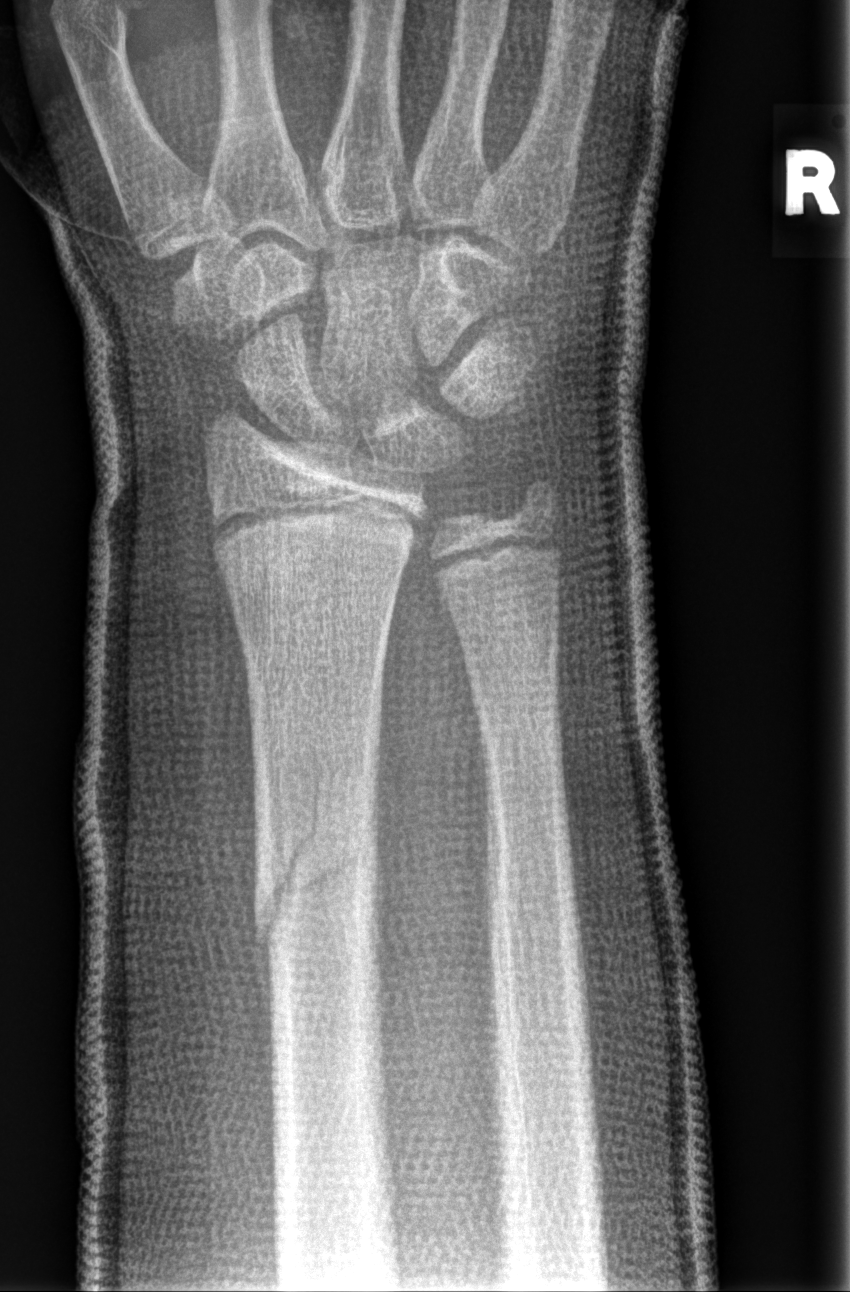

R plain radiograph of the wrist · posteroanterior projection · pediatric patient (boy, age 13.3) · follow-up · detector: Siemens:
FINDINGS — Periosteal reaction identified at 254 902 276 1102. Fracture — 249 773 391 963.